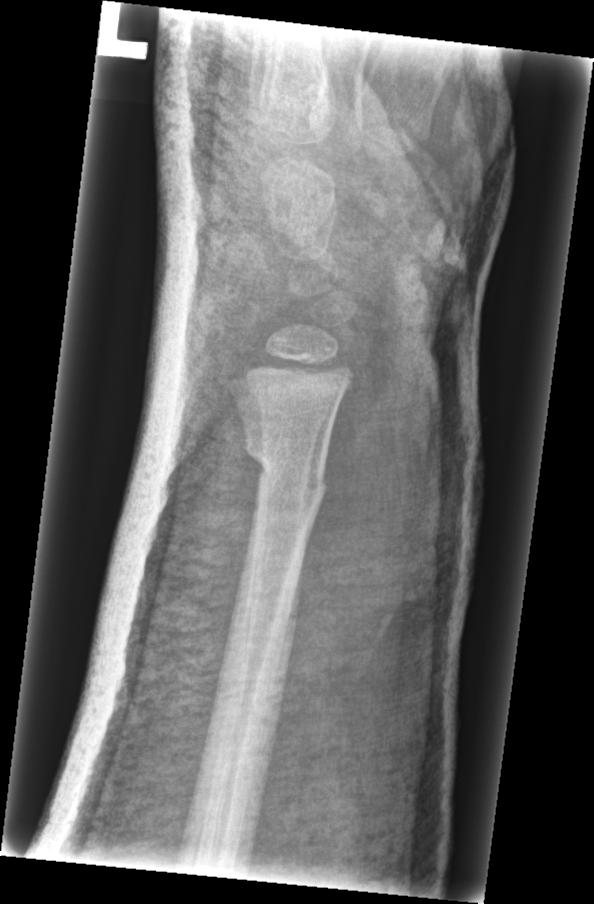 L wrist X-ray · lat view · age 6.3 y, male · in cast —
Bone fracture = 1 @ (left=242, top=440, right=333, bottom=511)
AO/OTA = 23r-M/3.1